Right pediatric wrist radiograph · lateral view · age 11.5 y, boy · Siemens.
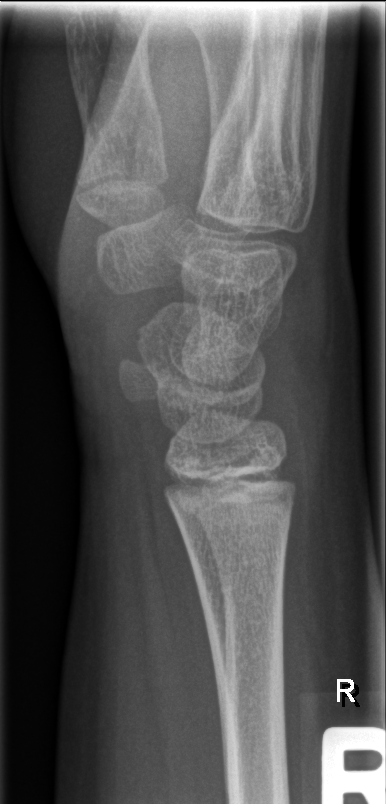

{
  "fracture": "none labeled"
}